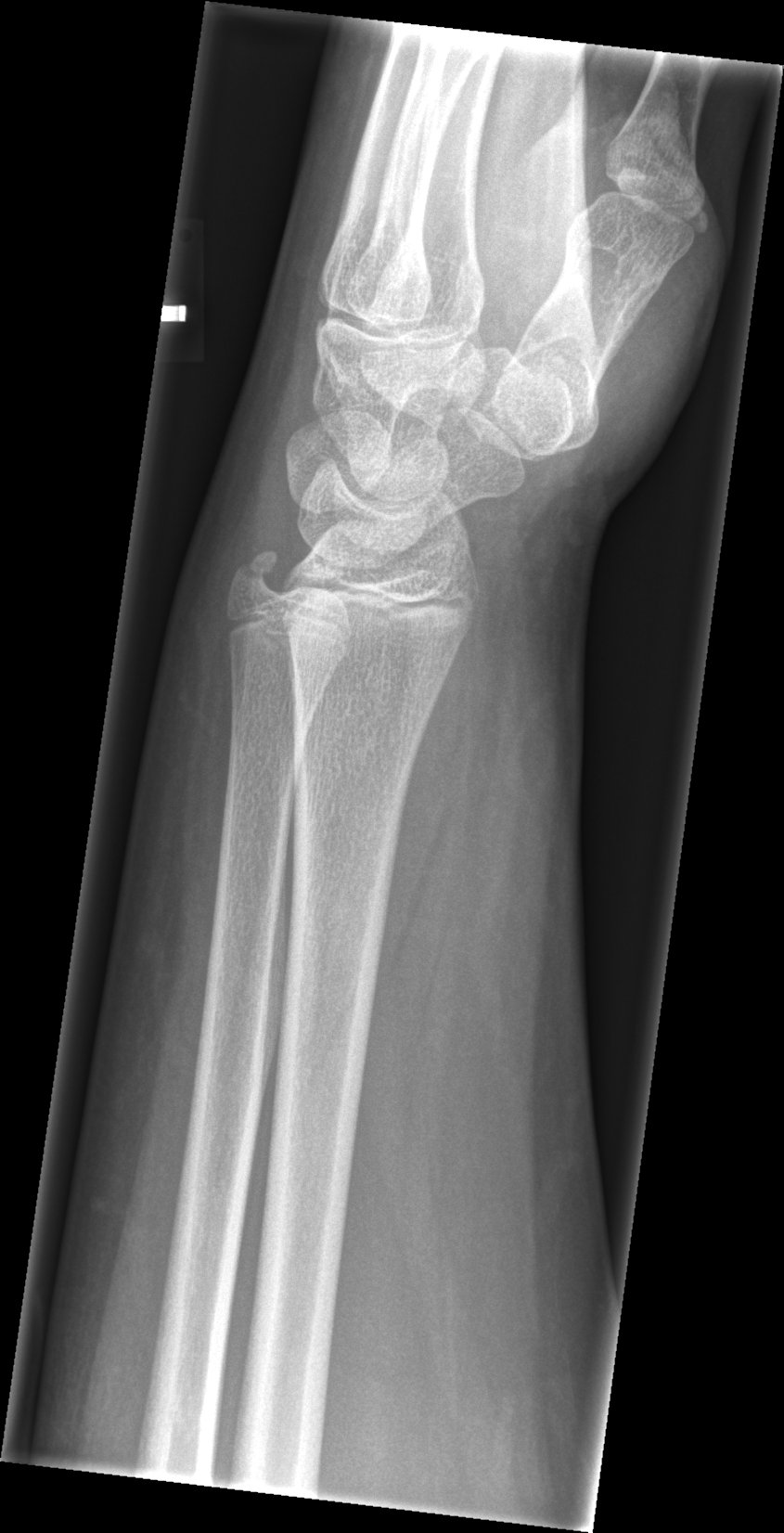

Lat projection | left wrist plain radiograph of the wrist | 14.7-year-old male | subsequent exam —
FINDINGS — (coordinates are [x1, y1, x2, y2] in image pixels) One fracture at (left=223, top=540, right=290, bottom=609). AO/OTA classification: 23u-E/7.